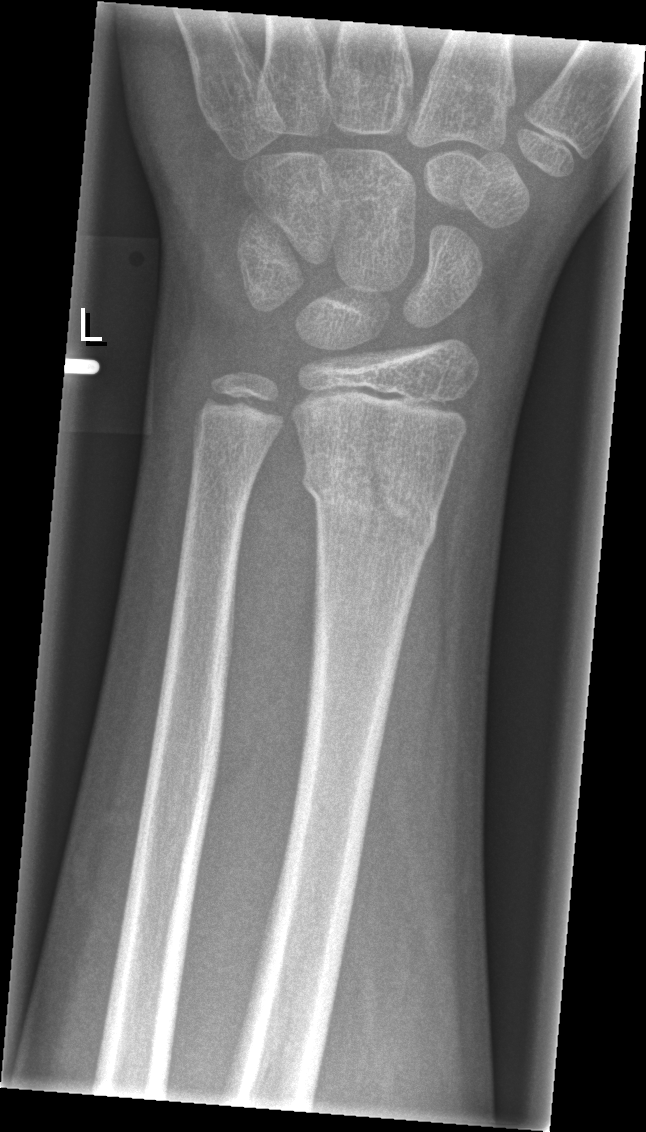
PA, left wrist XR, 646 x 1132 px —
Findings: Bone fracture identified at 298,451,444,553.